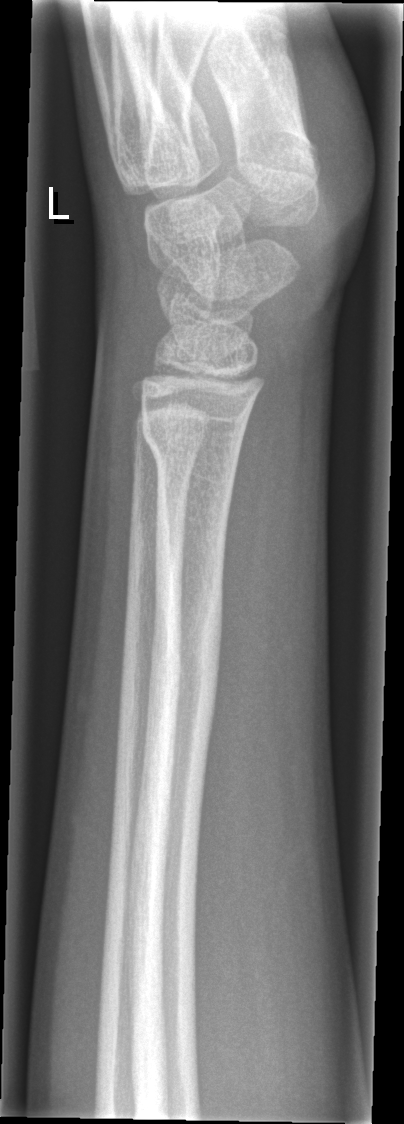
Left wrist pediatric wrist radiograph · lat view.
Findings: AO code 23r-M/2.1; 22r-D/2.1; 23u-M/2.1. Fx — (left=137, top=514, right=231, bottom=810), (left=137, top=399, right=246, bottom=479).